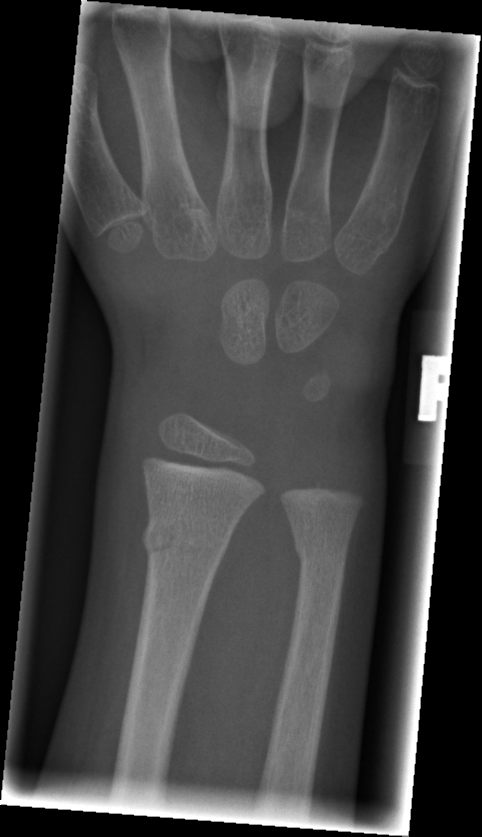 Rt plain radiograph of the wrist; AP view; male, 5.4 yo
{
  "_coords": "bounding boxes in image-pixel xyxy",
  "fracture": "[x1=138, y1=515, x2=232, y2=567]; [x1=290, y1=538, x2=350, y2=573]",
  "ao": "23-M/2.1"
}